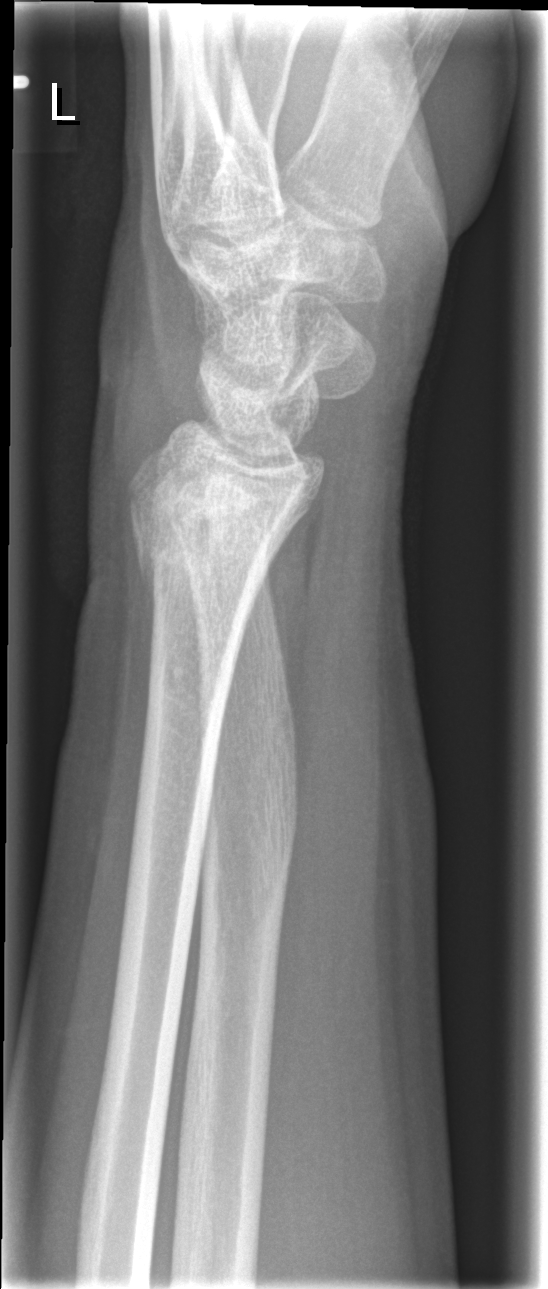
Left wrist XR · lat projection · pediatric patient (female, age 14.7) · detector: Siemens · 548 x 1289 px —
  osteopenia: present
  fracture: <123,482>-<322,596>